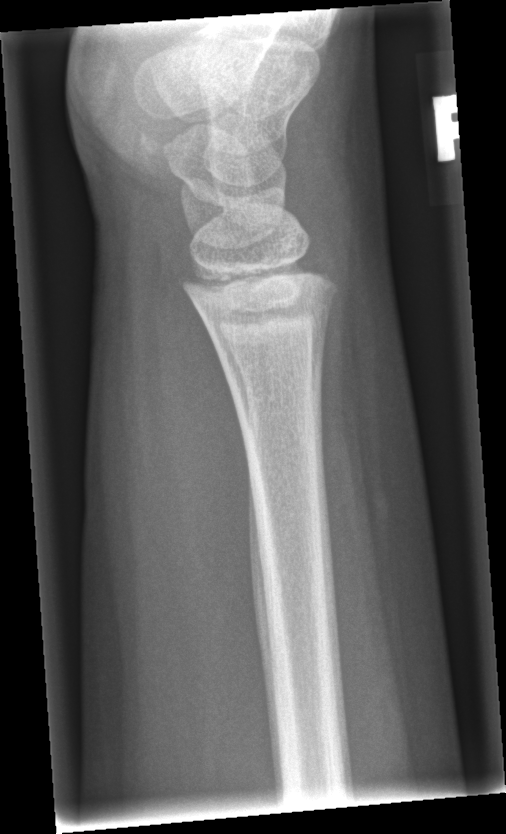
Lat view · R plain radiograph of the wrist · presentation radiograph · 506 x 834 px.
Q: Any fracture seen?
A: Fx: none